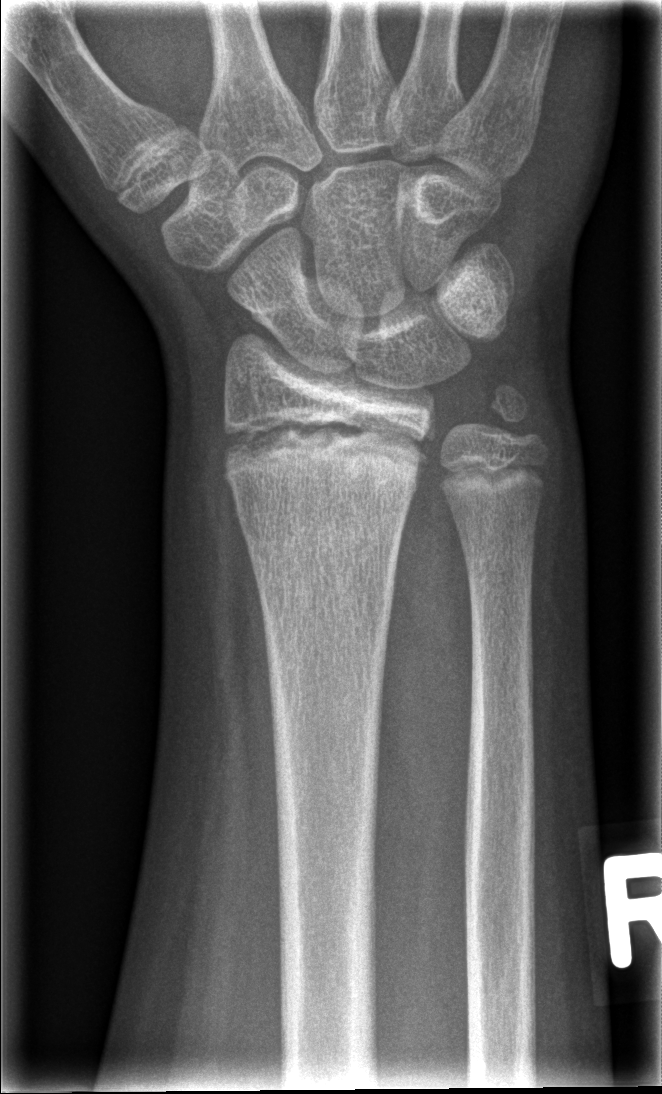
Posteroanterior projection, R plain radiograph of the wrist, image size 662x1094.
(pixel coordinates, top-left origin, xyxy)
AO classification = 23-E/2.1; 23u-E/7
fracture = 2 @ 220,405,432,495 | 486,379,547,449